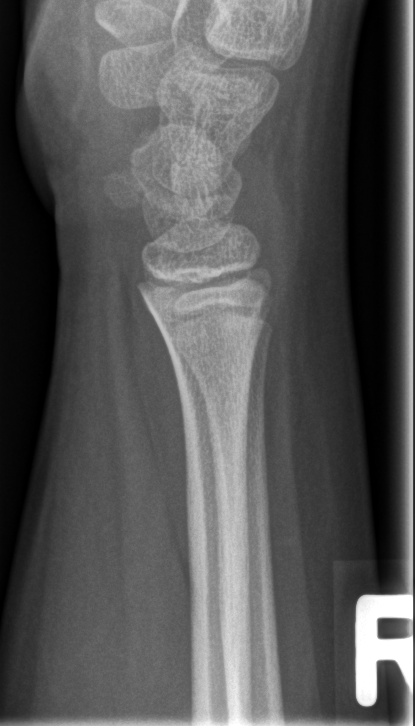
Lateral projection, Rt wrist radiograph, age 11 y, male
Fracture: none labeled.